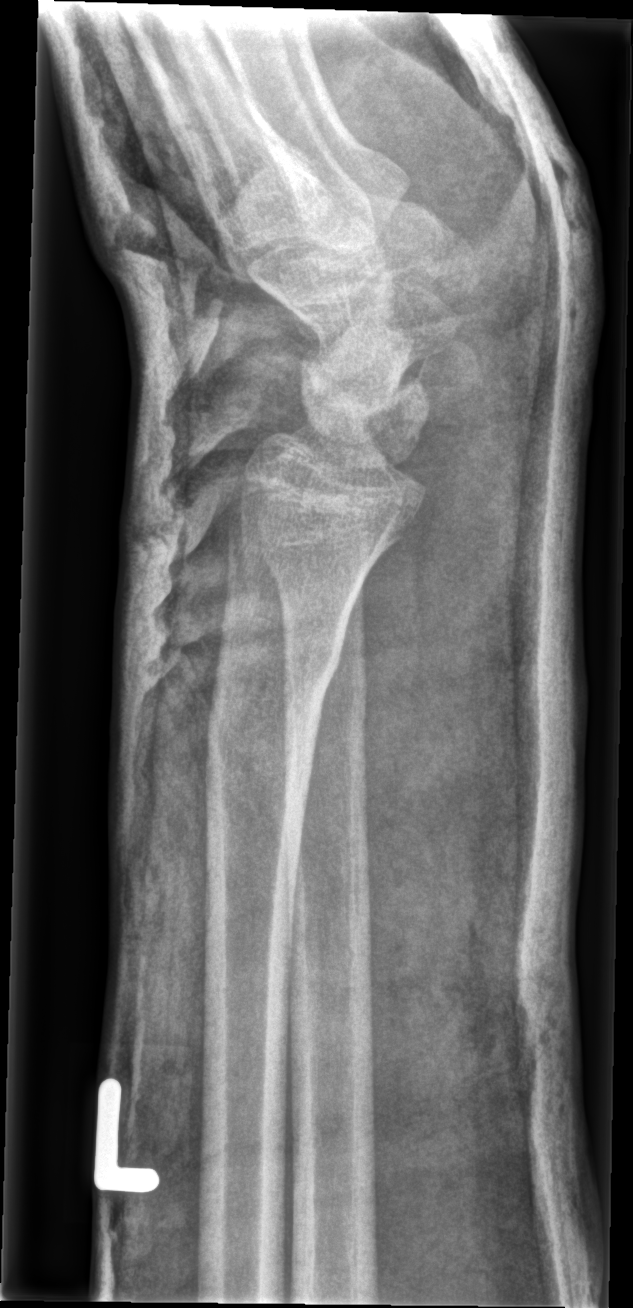 Lat · L wrist X-ray · follow-up · in cast · 633 x 1308 px
(pixel coordinates, top-left origin, xyxy)
Q: Locate any fractures.
A: One bone fracture at (left=198, top=630, right=343, bottom=781)